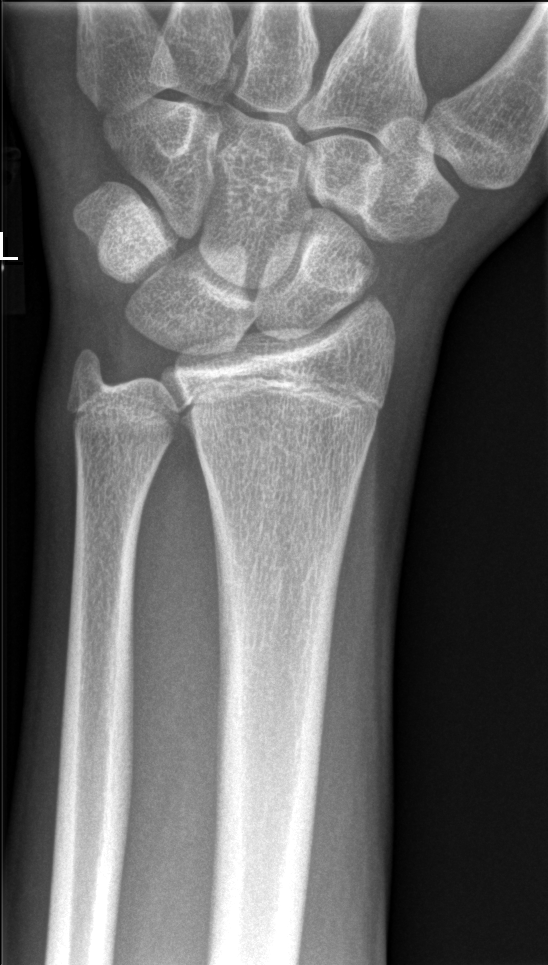 PA/AP view | left wrist X-ray
Bone fracture — 339,238,390,310.
AO code 72B(c).